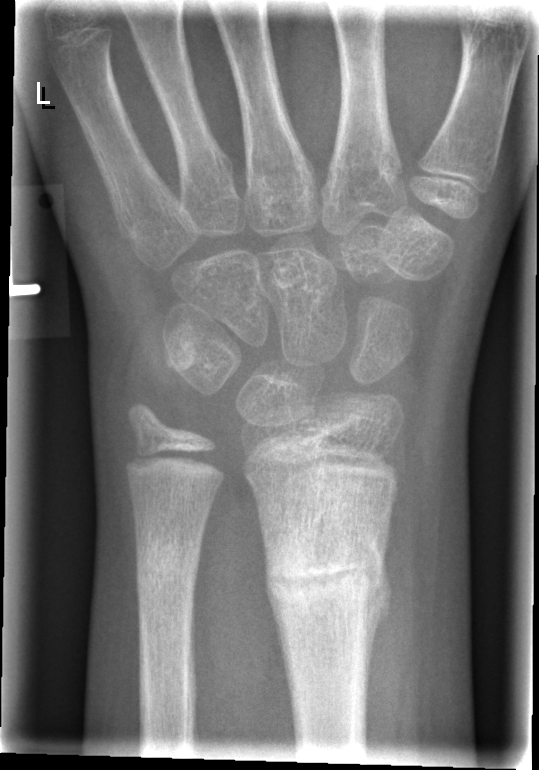 Lt wrist radiograph; AP view; age 8.8 y, girl; follow-up study —
ao: 23-M/2.1
periostealreaction: 1 @ bbox(364, 560, 391, 694)
fracture: 2 @ bbox(261, 535, 393, 631); bbox(132, 545, 203, 603)